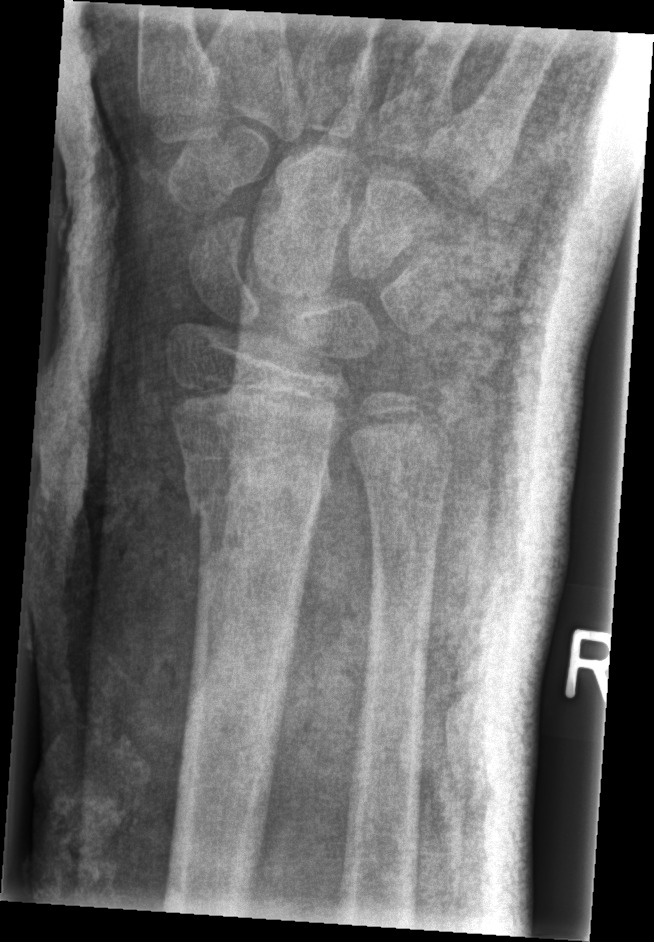
Right wrist X-ray; AP; 11.9y M; in cast
FINDINGS: One fracture at (left=182, top=442, right=334, bottom=524).